R wrist XR; frontal; cast in situ
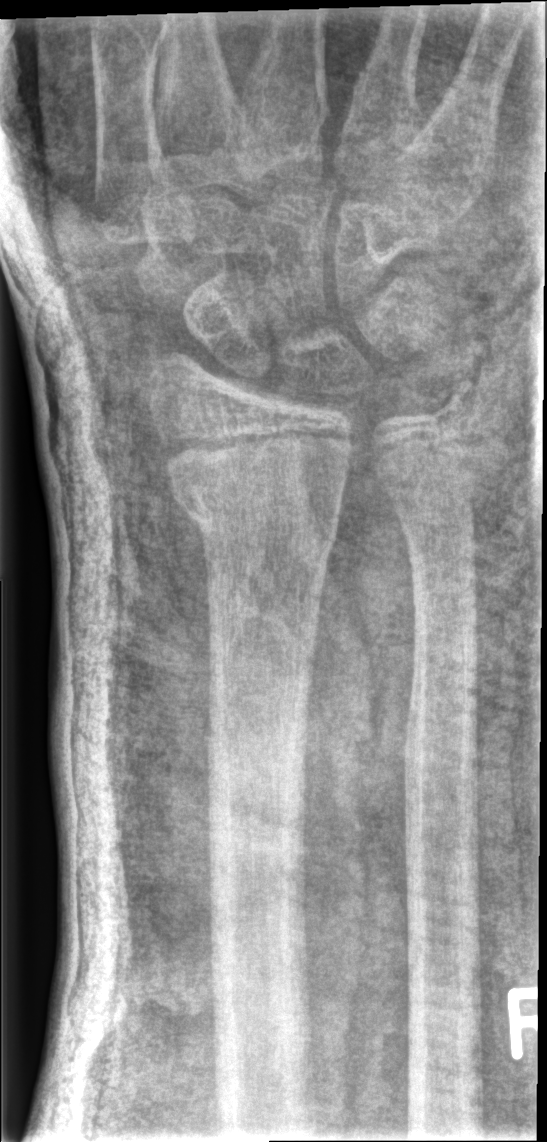   fracture: [x1=170, y1=451, x2=346, y2=561]
  ao: 23r-M/3.1; 23u-E/7